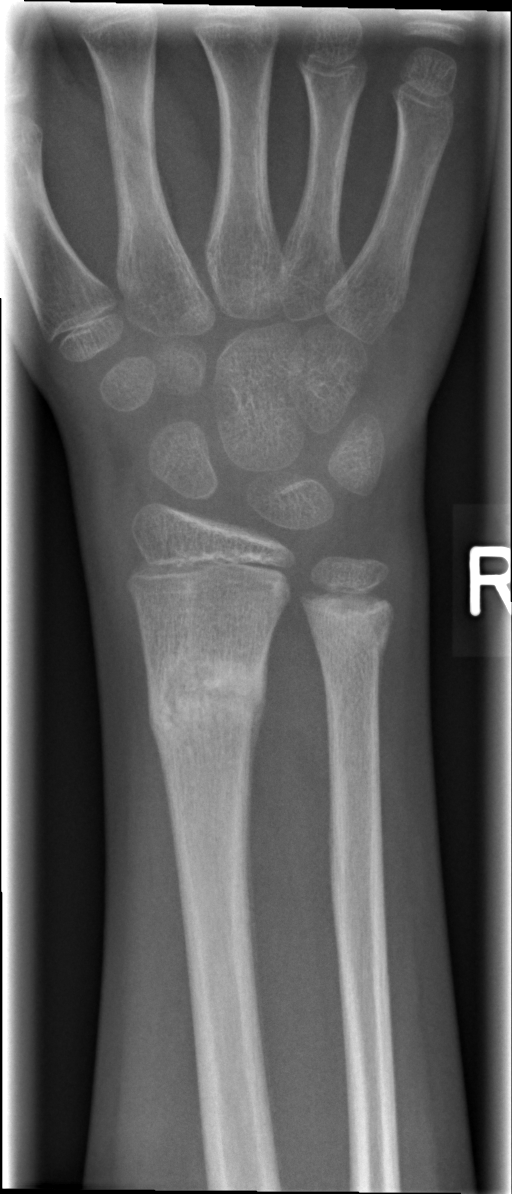

R wrist plain film | AP
Findings: Decreased bone density (osteopenia). Periosteal new bone identified at [244, 634, 271, 840]. Fx — [144, 649, 269, 748]; [304, 600, 396, 669].